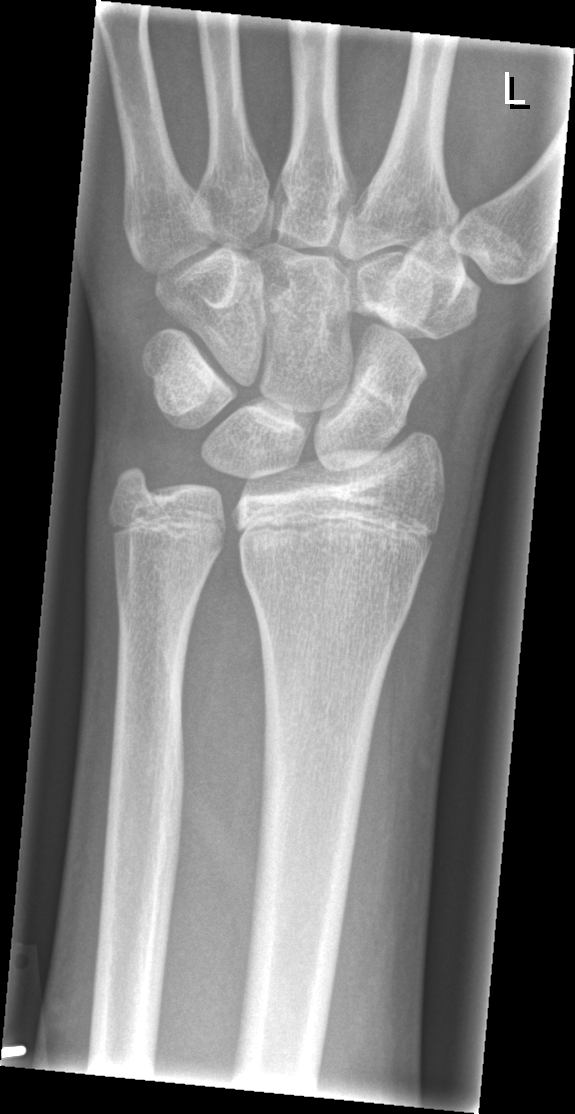
L plain radiograph of the wrist · frontal view · girl, 15.7 yo
- AO code 72B.(b).
- Bone fracture identified at 342,372,413,434.